Right wrist XR | posteroanterior projection | age 6.9 y, male | in cast | Siemens | image width 116.5 mm | 809 by 776 pixels:
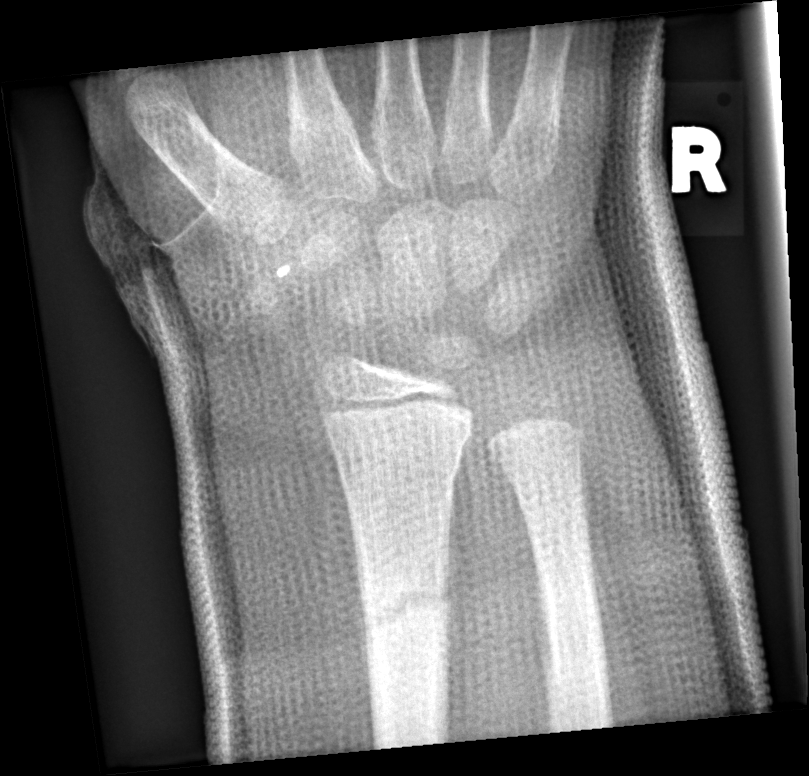

Coordinates are [x1, y1, x2, y2] in image pixels. One bone fracture at [355, 571, 455, 648]. AO code 23r-M/3.1.